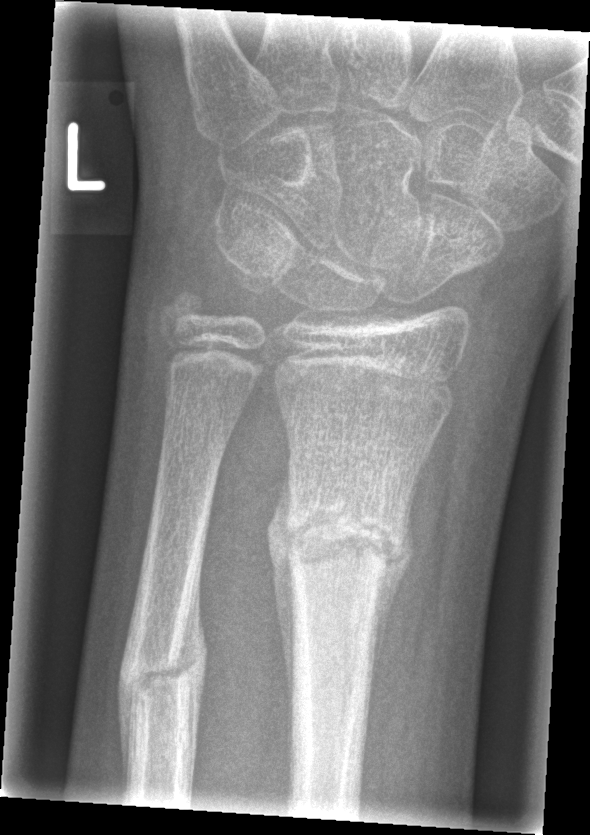 PA; Lt wrist plain film.
* Four periosteal new bone at (left=360, top=495, right=416, bottom=766); (left=265, top=458, right=297, bottom=777); (left=177, top=546, right=209, bottom=805); (left=116, top=645, right=136, bottom=803).
* AO code 23r-M/3.1; 22u-D/4.1; 23u-E/7.
* Three Fx at (left=277, top=499, right=410, bottom=577); (left=118, top=648, right=196, bottom=703); (left=154, top=282, right=209, bottom=345).
* Osteopenia.